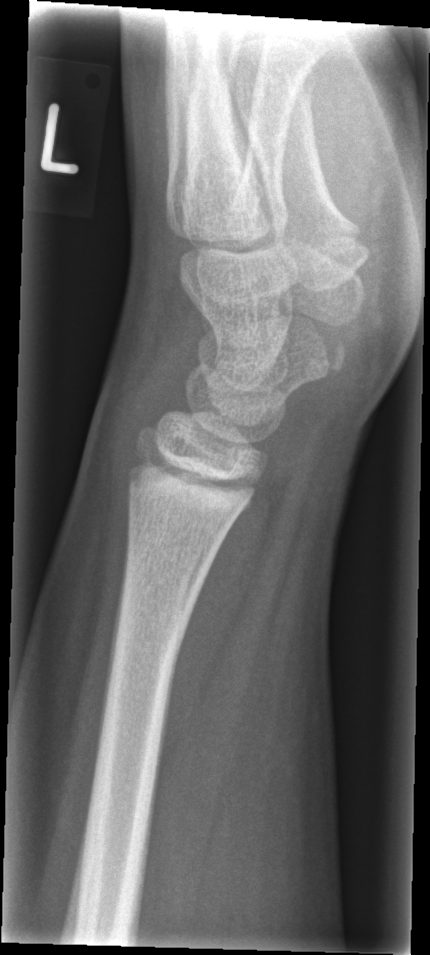 Lateral; left wrist plain film; acquired on Siemens
No fracture bounding box.